Right wrist XR; posteroanterior projection; 483x1178 —
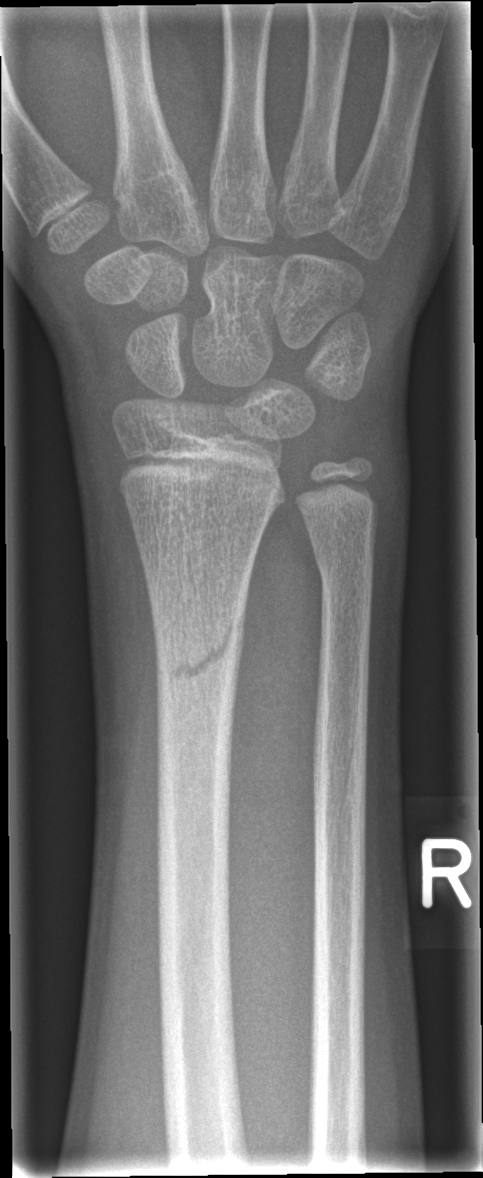 Boxes as x1,y1,x2,y2 (top-left / bottom-right, pixel units). Fracture classified AO/OTA 23r-M/3.1; 23u-M/2.1. Fractures — (left=147, top=593, right=251, bottom=705) (left=310, top=535, right=379, bottom=609).